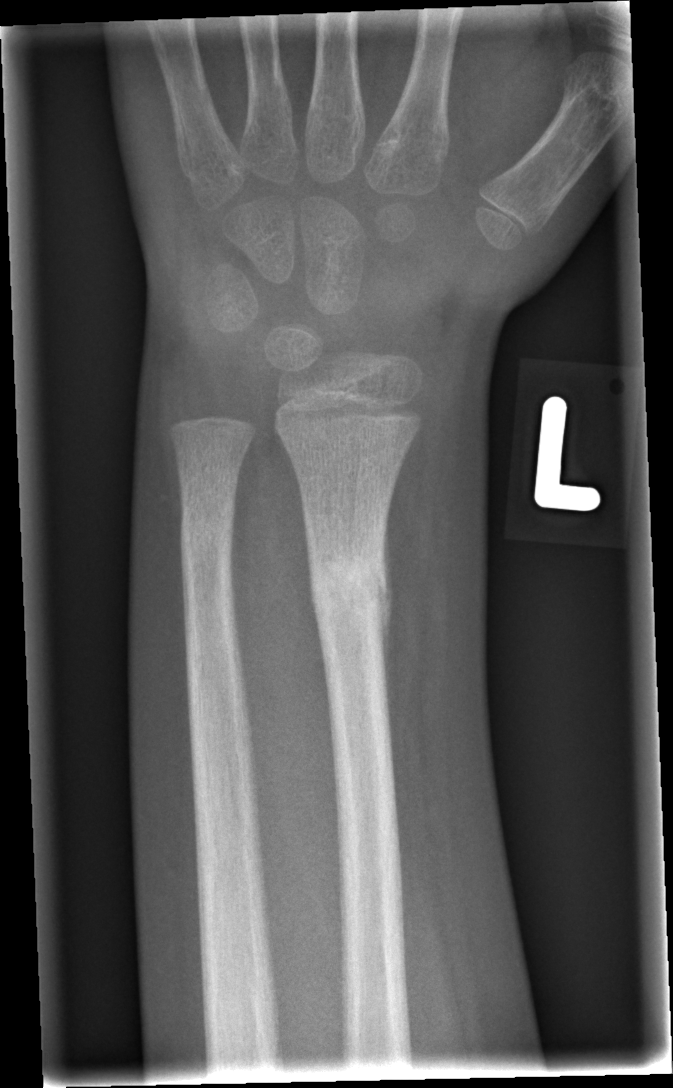

Left wrist plain film; frontal; boy, 8.8 yo —
Decreased bone density (osteopenia).
Fracture: bbox(305, 551, 396, 633) bbox(177, 493, 241, 581).
Fracture classified AO/OTA 23-M/2.1.
Periosteal reaction identified at bbox(375, 521, 394, 726).